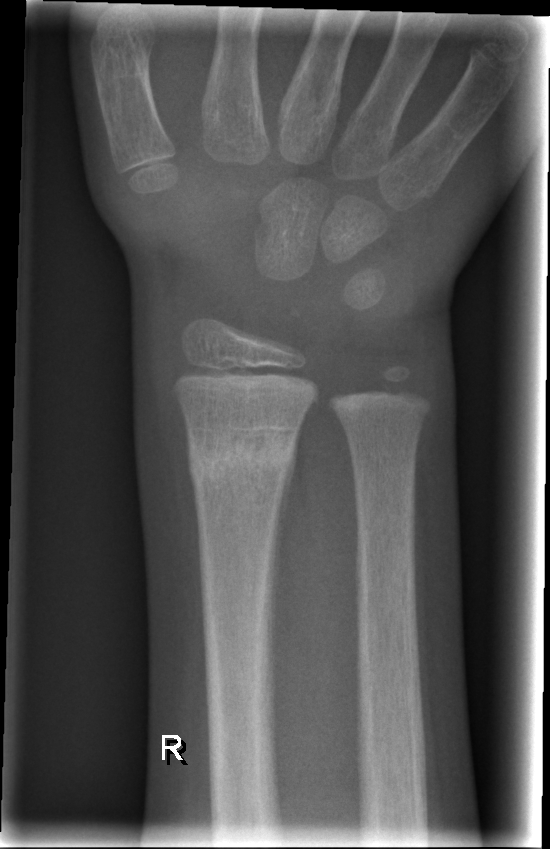 AP, R wrist plain film, 550x849:
* AO code 23r-M/2.1.
* Periosteal new bone identified at (272, 413, 303, 681).
* Osteopenic.
* Fracture: (184, 418, 301, 500).